Right wrist XR, PA view, cast in situ, detector: Siemens. 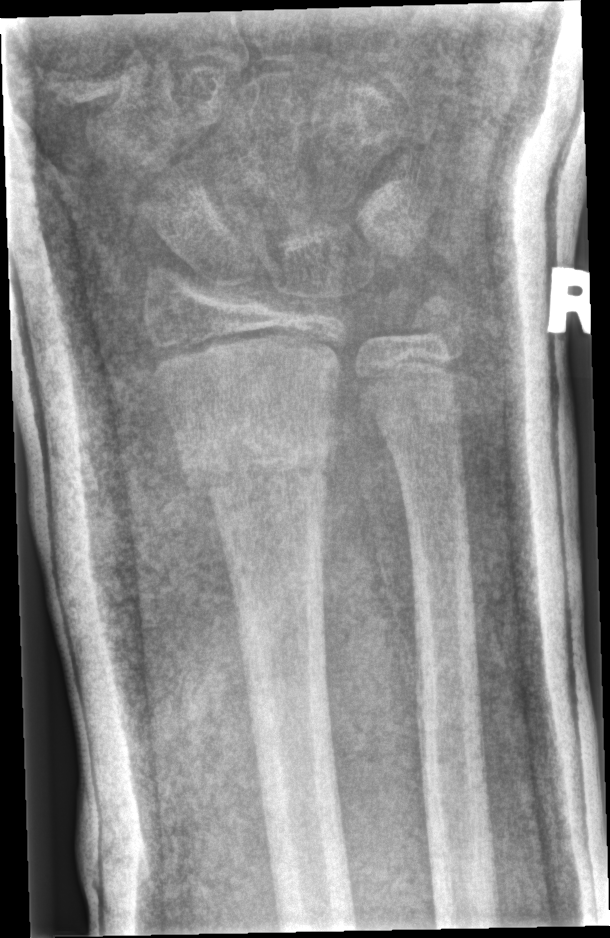

(bounding boxes in image-pixel xyxy)
Fx = [170, 410, 338, 506]; [407, 288, 468, 352]